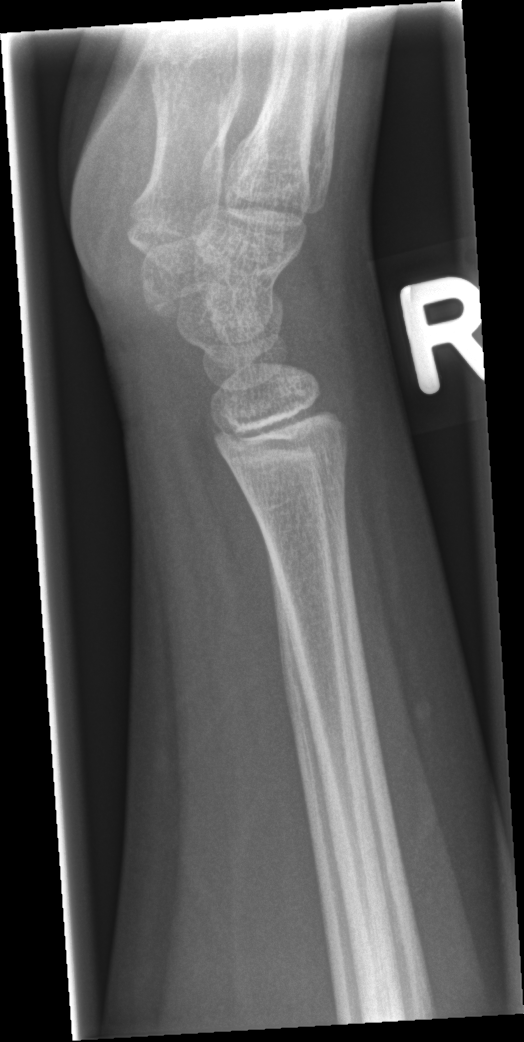
Right wrist plain film; lateral projection; presentation radiograph; 524 x 1042 px
Fracture: none labeled